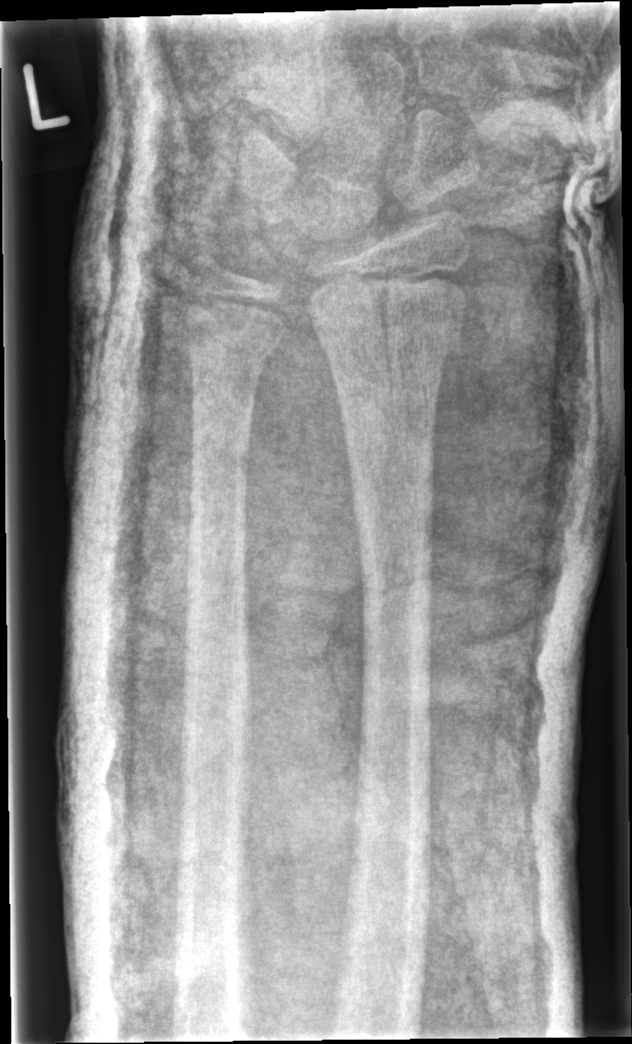 Left wrist plain radiograph of the wrist; AP projection; female, 9.9 yo; follow-up; cast present; detector: Siemens; 632 x 1044 px
(coordinates are [x1, y1, x2, y2] in image pixels)
bone fracture: 2 @ [x1=307, y1=290, x2=472, y2=380] [x1=185, y1=321, x2=289, y2=377]